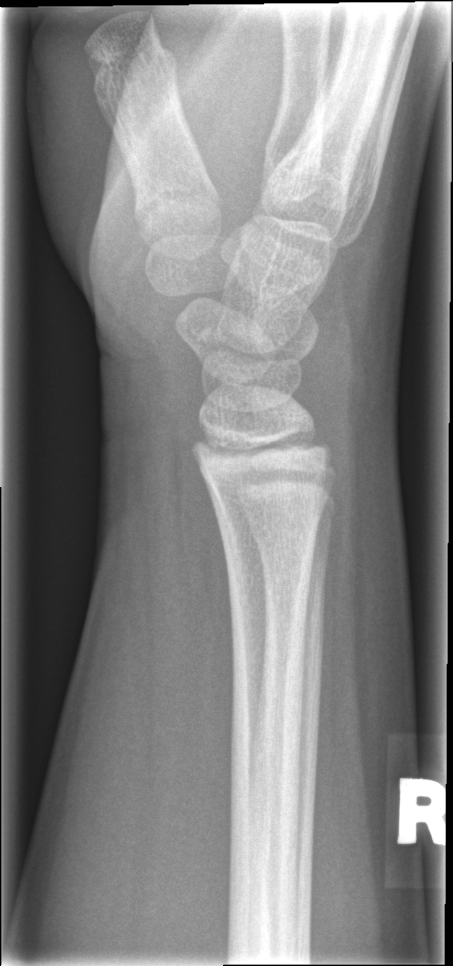
Rt wrist X-ray, lat view, 10.5y M
Bone fracture: none labeled